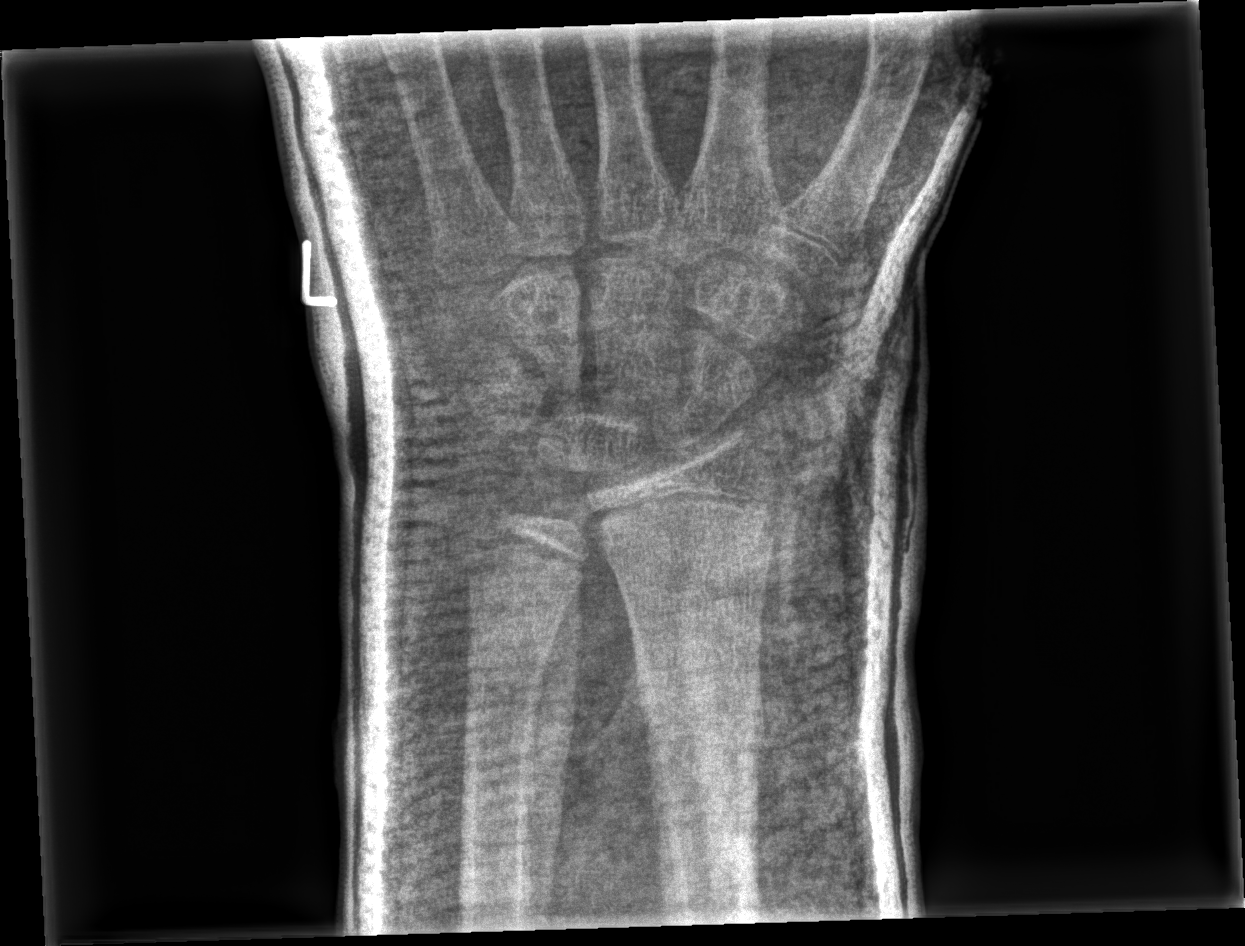

Frontal view, Lt pediatric wrist radiograph, age 13.1 y, male, 1245 x 946 px
Q: Is there a fracture?
A: Bone fracture: 634 689 769 795
Q: What is the AO/OTA classification?
A: AO/OTA classification: 23r-M/3.1; 23u-M/2.1